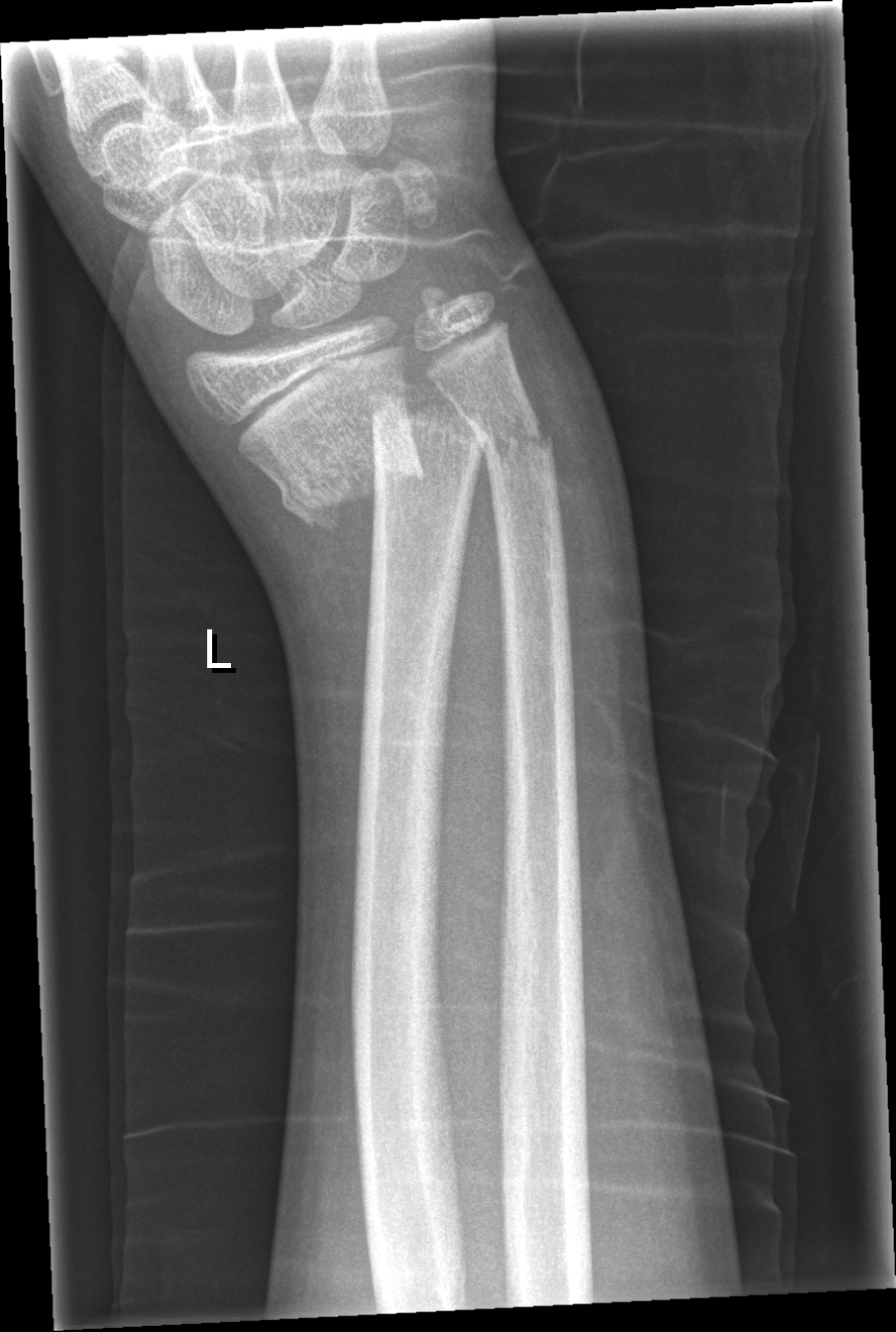

Lt wrist plain film; oblique projection; initial study; 130.2 mm image width:
Bone fracture identified at [x1=268, y1=375, x2=492, y2=534], [x1=457, y1=395, x2=559, y2=483], [x1=411, y1=274, x2=484, y2=329]. Fracture classified AO/OTA 23-M/3.1; 23u-E/7.